R plain radiograph of the wrist; posteroanterior projection; 10.7y F: 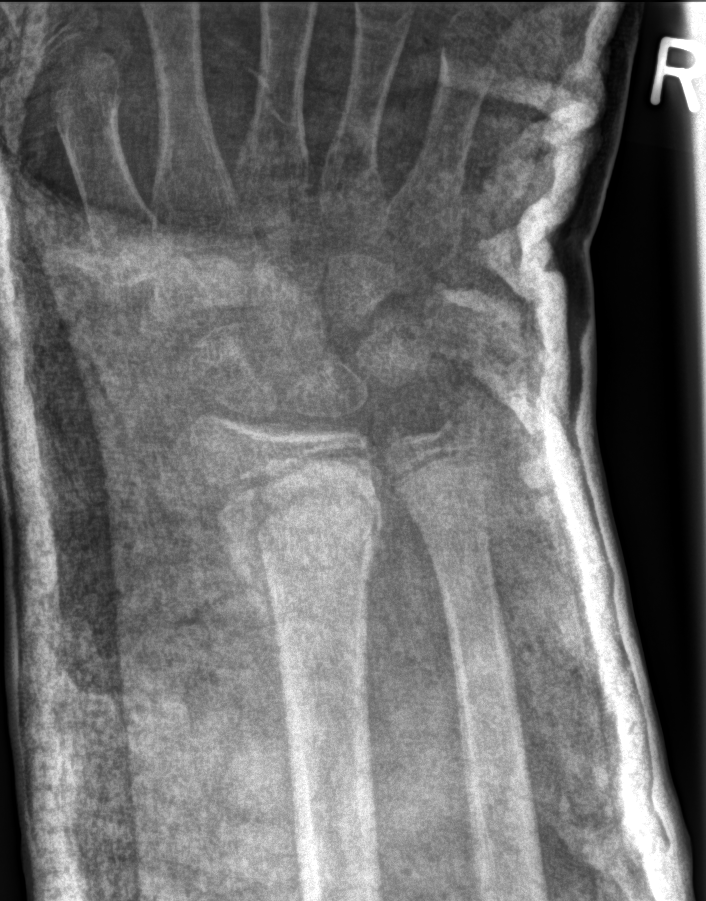
FINDINGS: Bone fracture: (203, 441, 388, 615) (432, 383, 497, 441). AO/OTA classification: 23r-E/2.1; 23u-E/7.